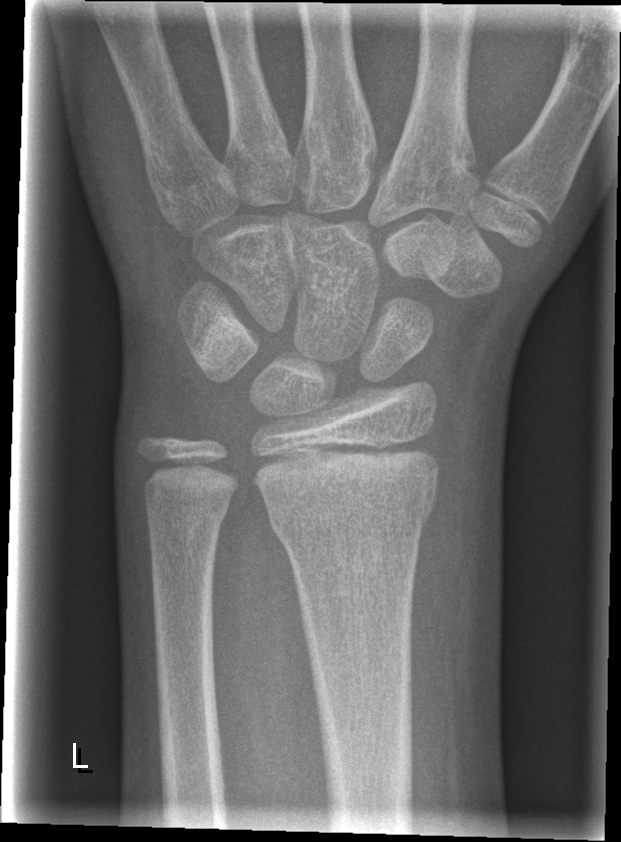
AP projection; left wrist plain film; index exam; detector: Siemens
{"ao": "23r-E/2.1; 23u-M/2.1", "fracture": "[260, 477, 438, 540]; [140, 488, 234, 529]"}